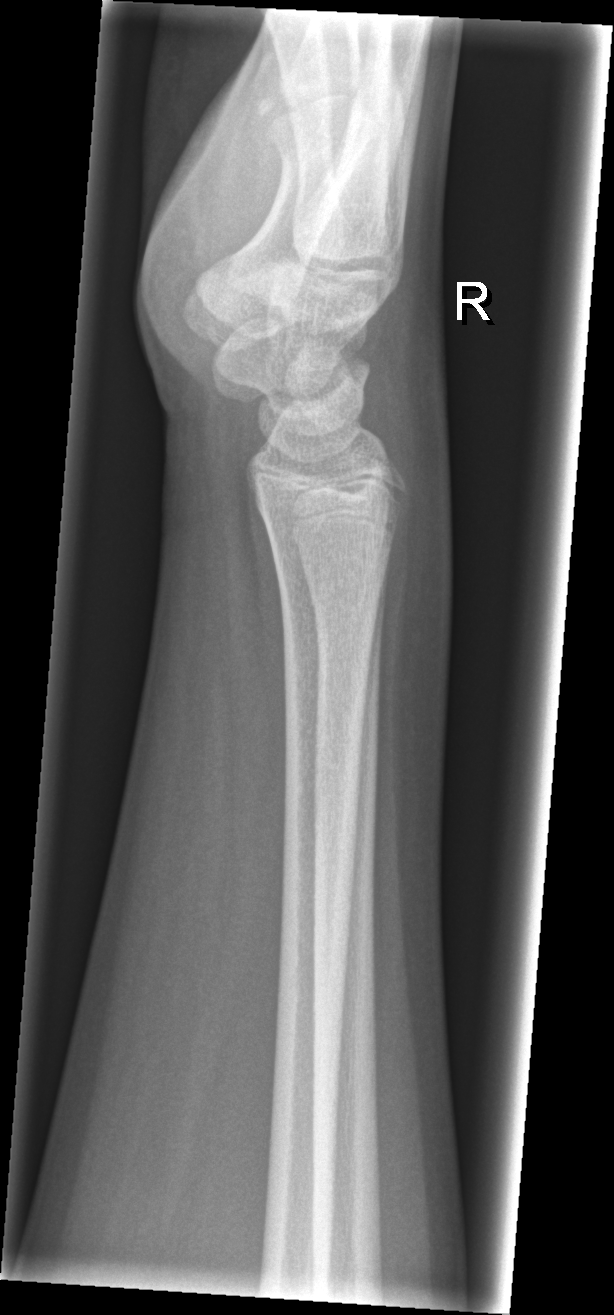 Rt pediatric wrist radiograph · lateral view · girl, 13.4 yo · 614 x 1315 px.
Fx: none.